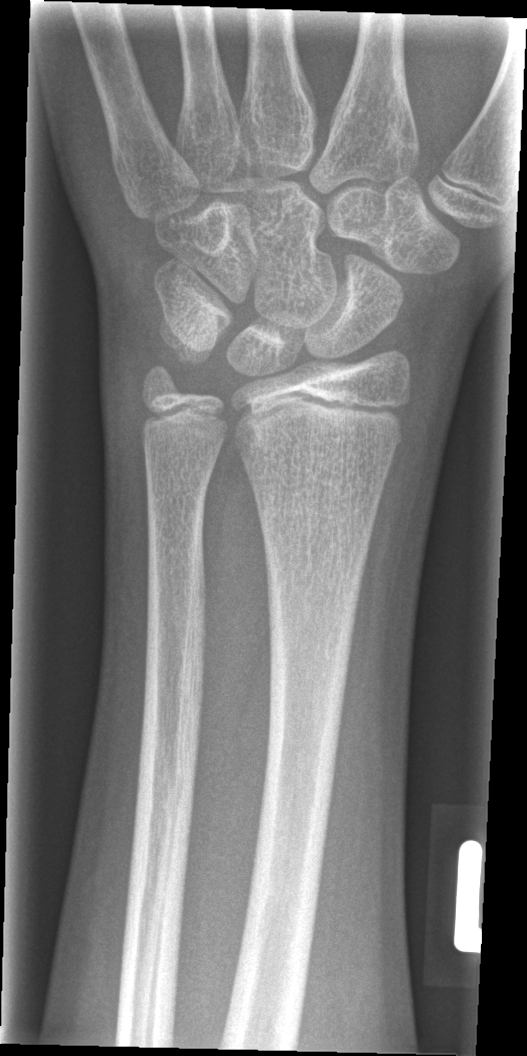 Left wrist X-ray; posteroanterior view; presentation radiograph; acquired on Siemens; 527 by 1056 pixels:
Fx: present but not clearly seen in this view.